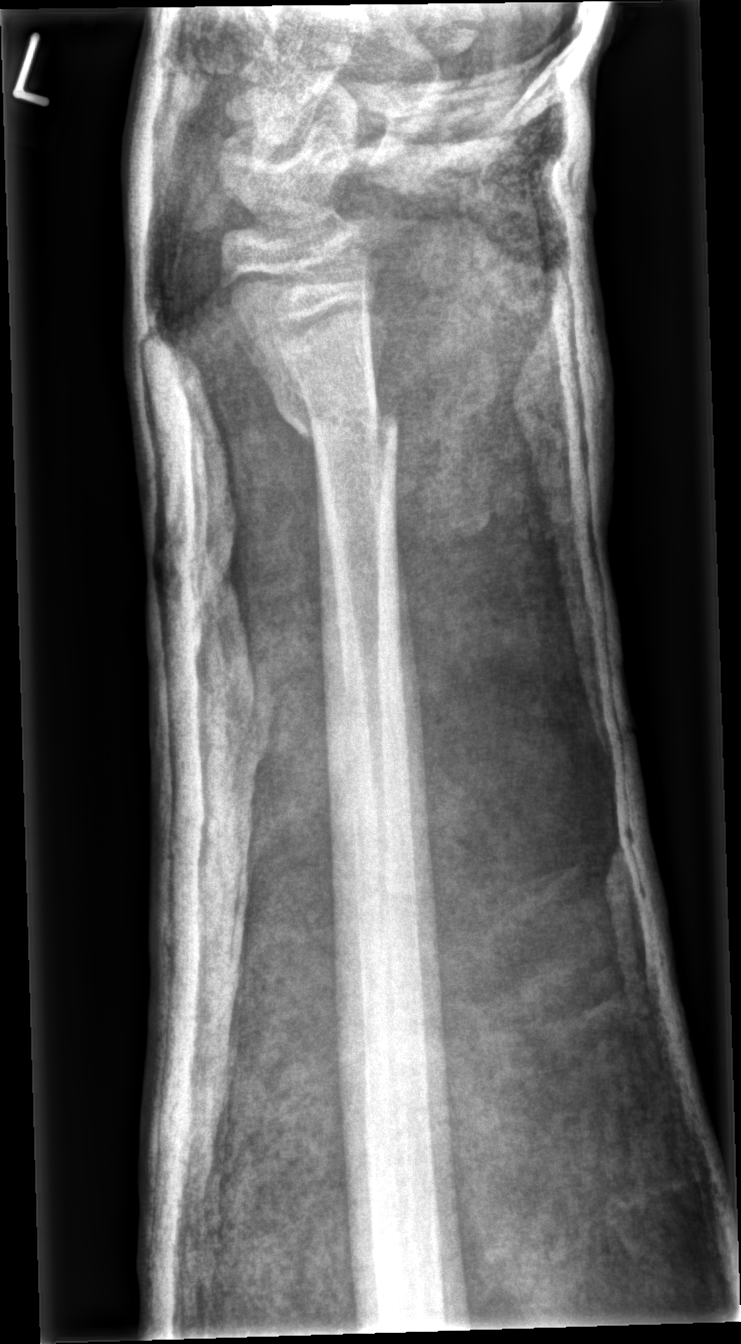
Lat view · L pediatric wrist radiograph · pediatric patient (male, age 12.9).
Q: What is the AO/OTA classification?
A: AO/OTA classification: 23r-M/3.1; 23u-M/2.1
Q: Fracture present?
A: Fx identified at 270,382,402,460